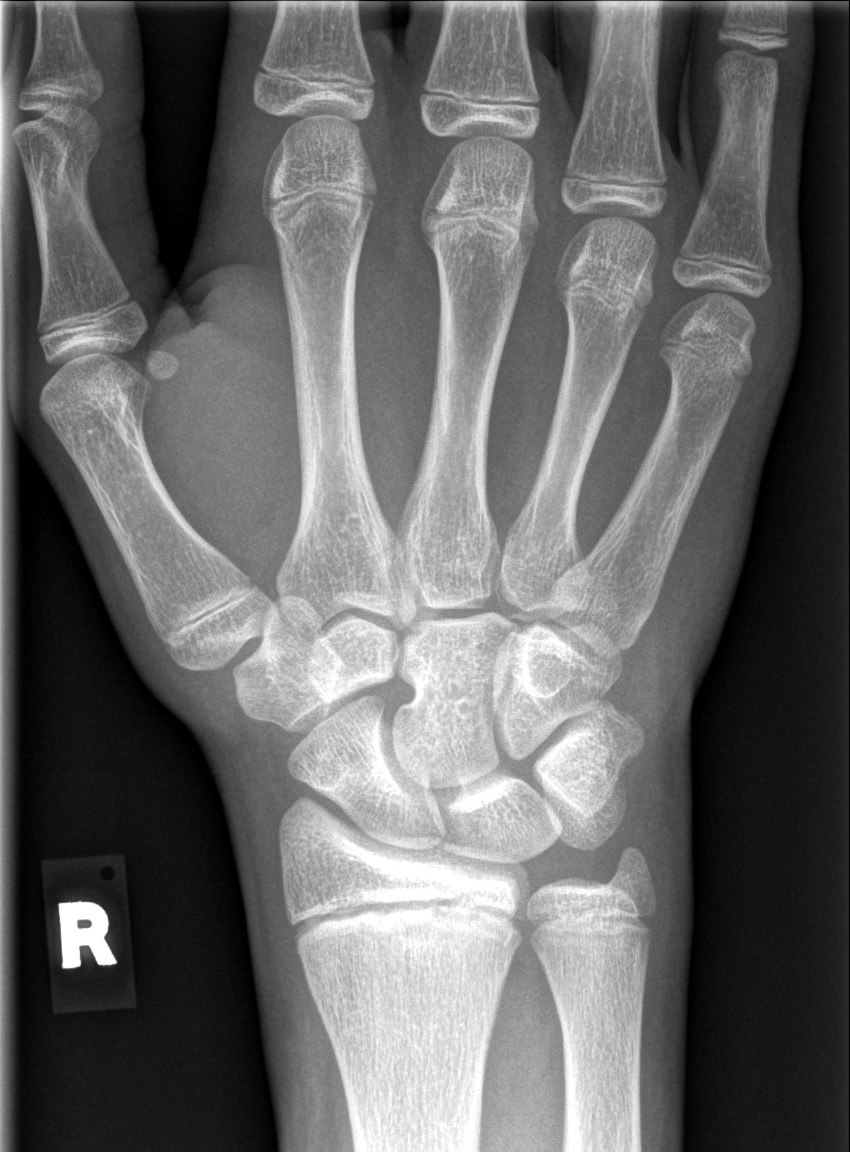
AP | R plain radiograph of the wrist | image 122.4 mm wide | 850 by 1152 pixels
Fracture = none labeled